Lt wrist XR | posteroanterior projection | 16.7-year-old boy | follow-up | cast in situ. 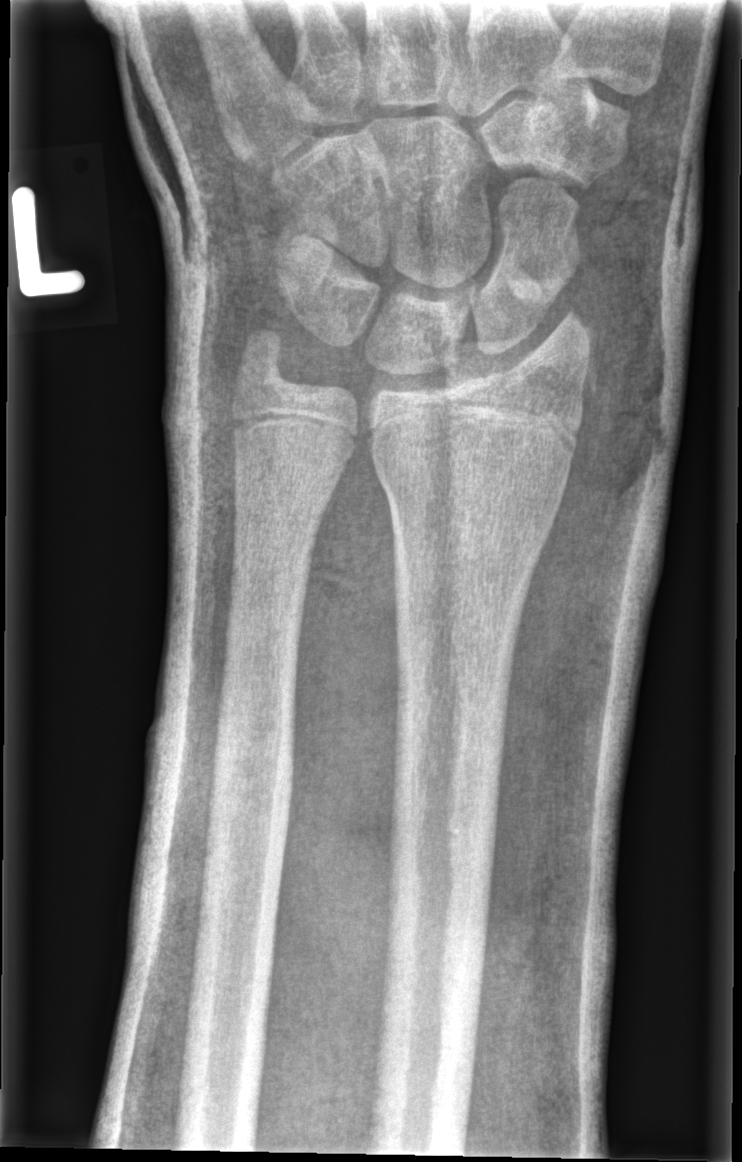

Fracture: present but not clearly seen in this view.
Fracture classified AO/OTA 23r-E/7.